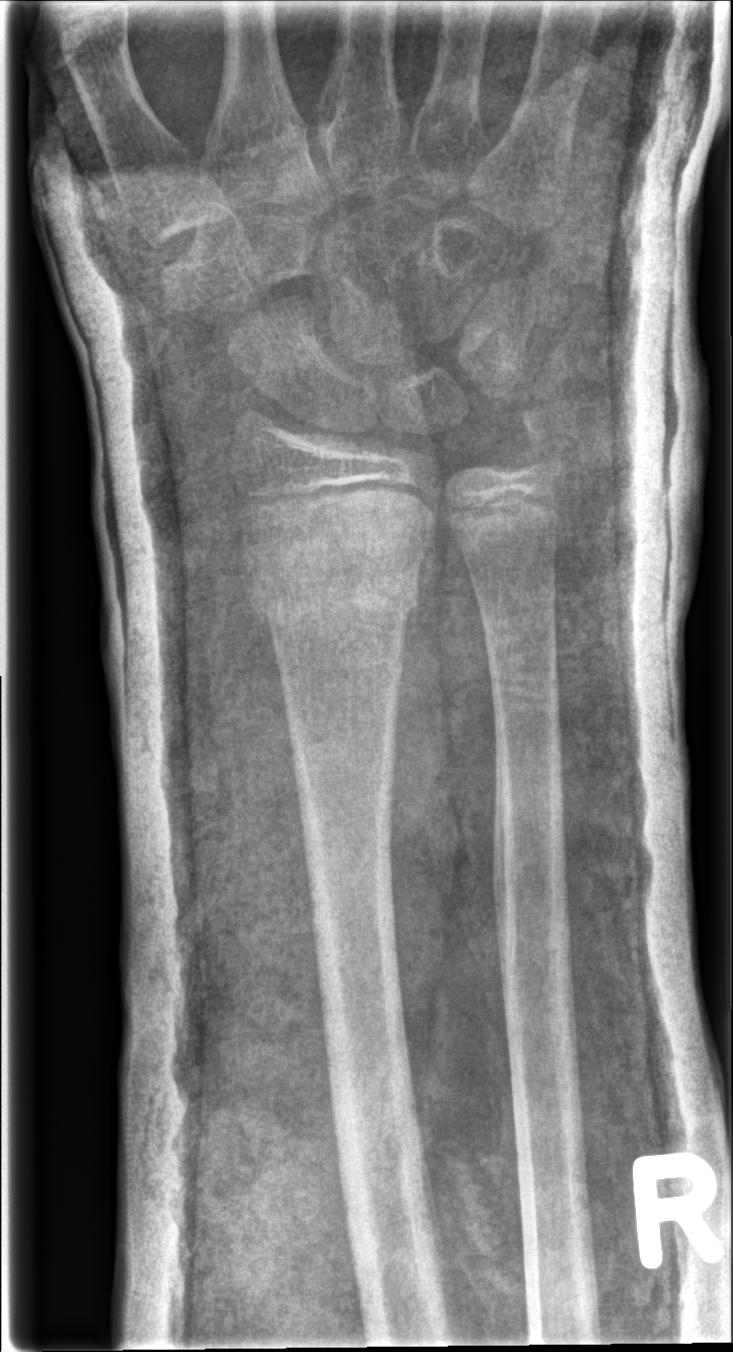 Right wrist X-ray | posteroanterior projection | age 14.7 y, male | in cast.
• Bounding boxes in image-pixel xyxy.
• Osteopenia.
• AO code 23r-M/3.1; 23u-E/7.
• Fx — (left=239, top=543, right=426, bottom=625), (left=505, top=411, right=569, bottom=489).